Lat, Rt wrist plain film, subsequent exam, imaged through cast

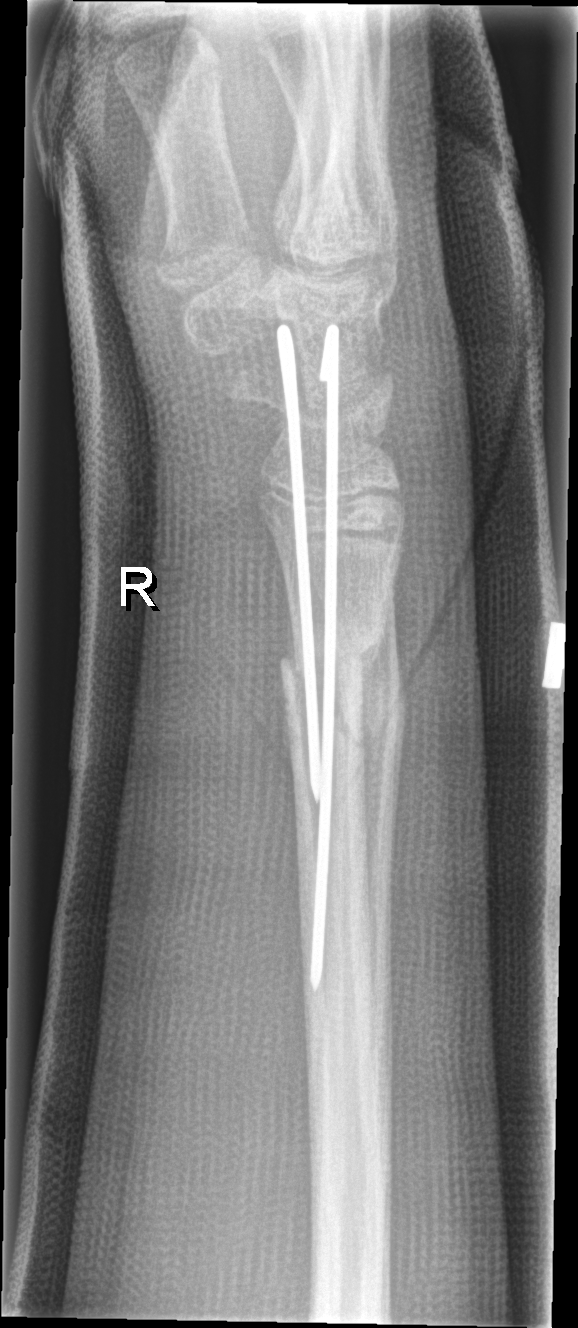

* Boxes as x1,y1,x2,y2 (top-left / bottom-right, pixel units).
* Fracture identified at [276, 632, 380, 700] [324, 675, 410, 757].
* Metallic implant identified at [271, 317, 343, 999].